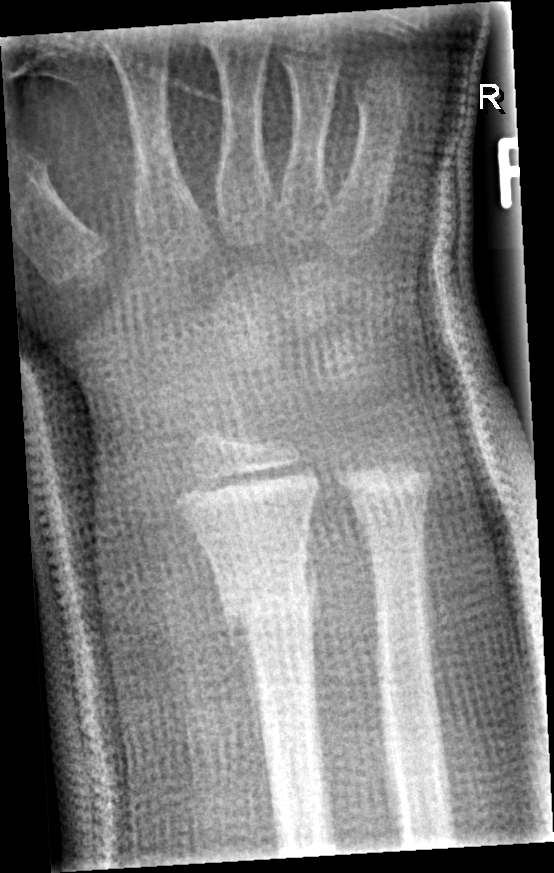 AP view; Rt wrist X-ray; 4.4y M; follow-up study; imaged through cast:
FINDINGS: (bounding boxes in image-pixel xyxy) Bone fracture: [x1=213, y1=565, x2=320, y2=643]. Periosteal thickening identified at [x1=227, y1=618, x2=269, y2=764] [x1=304, y1=518, x2=323, y2=681]. AO/OTA classification: 23r-M/3.1; 23u-M/2.1.